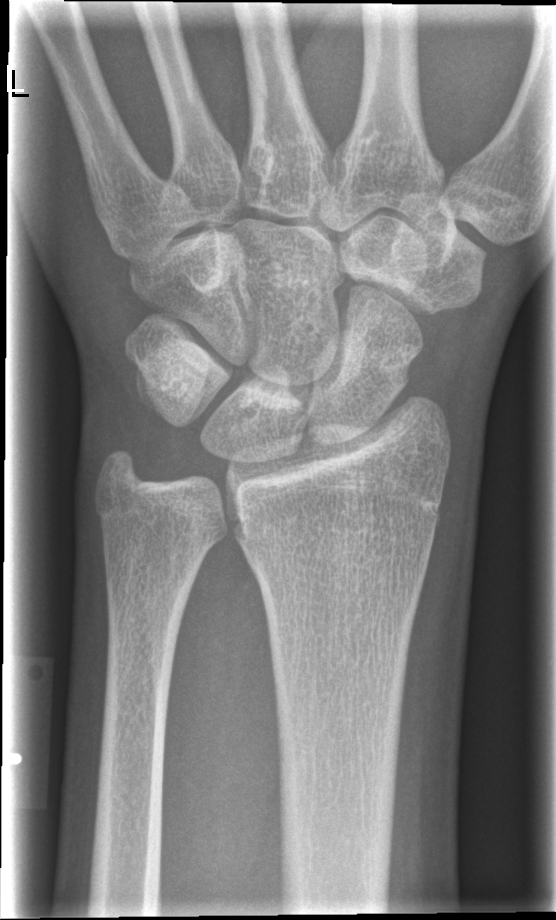 Lt wrist plain film | frontal view.
No fracture labeled.